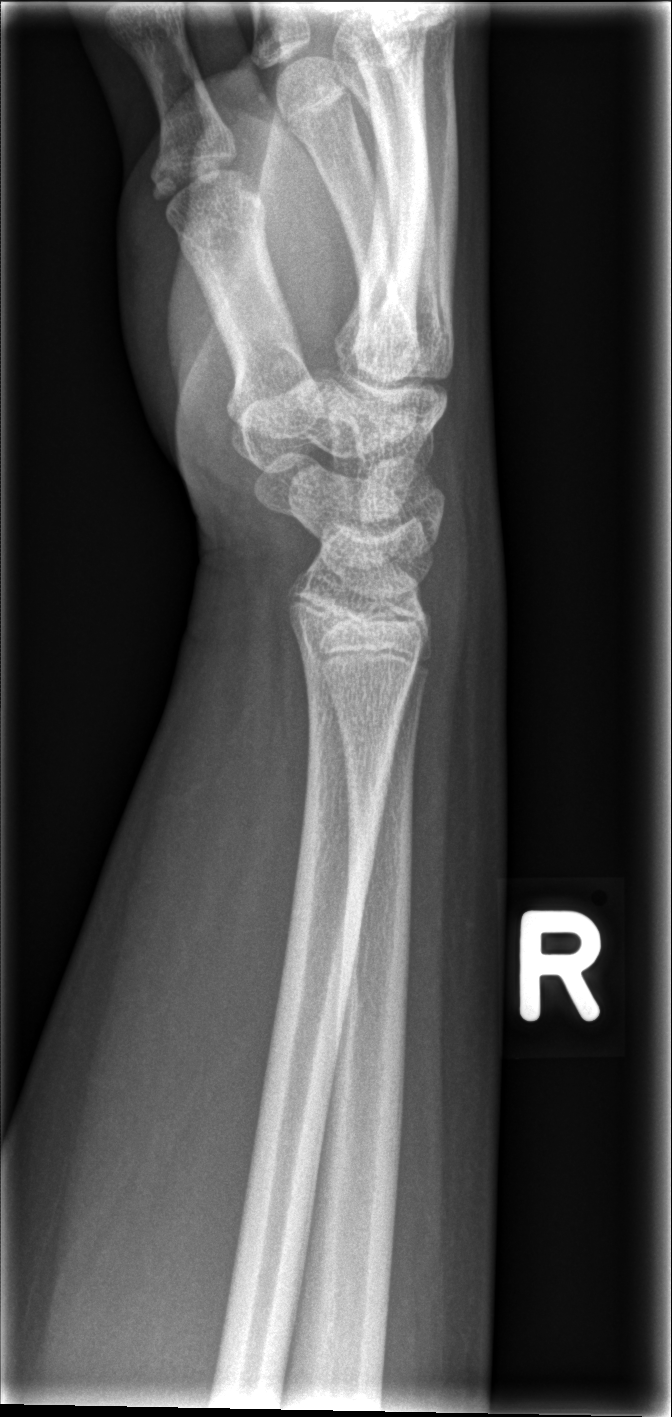

Right wrist radiograph; lateral view:
{
  "fracture": "none labeled"
}